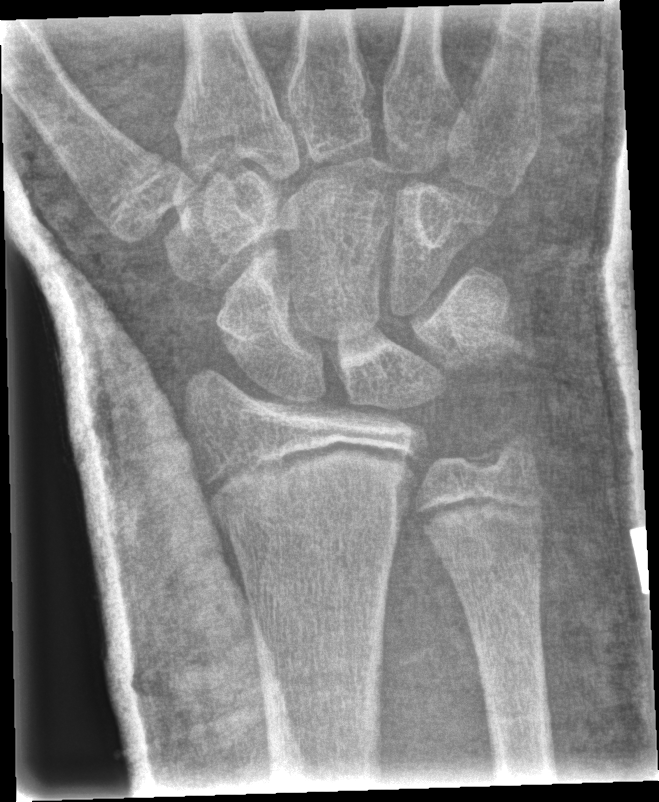
PA view | R wrist radiograph
Bounding boxes in image-pixel xyxy. Fracture classified AO/OTA 23r-E/2.1; 23u-E/7. One bone fracture at [x1=460, y1=411, x2=545, y2=483].